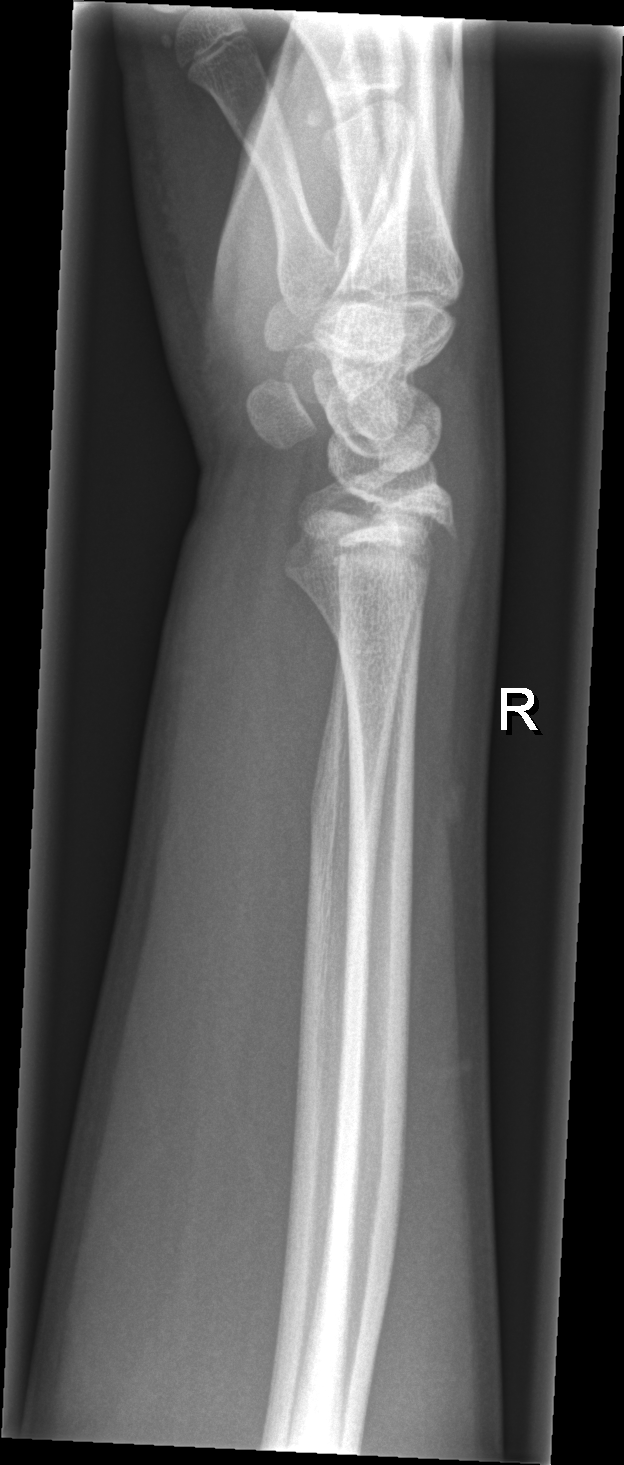 Right wrist XR; lateral; pediatric patient (girl, age 13.8) —
  fracture: 1 @ [275, 498, 466, 587]